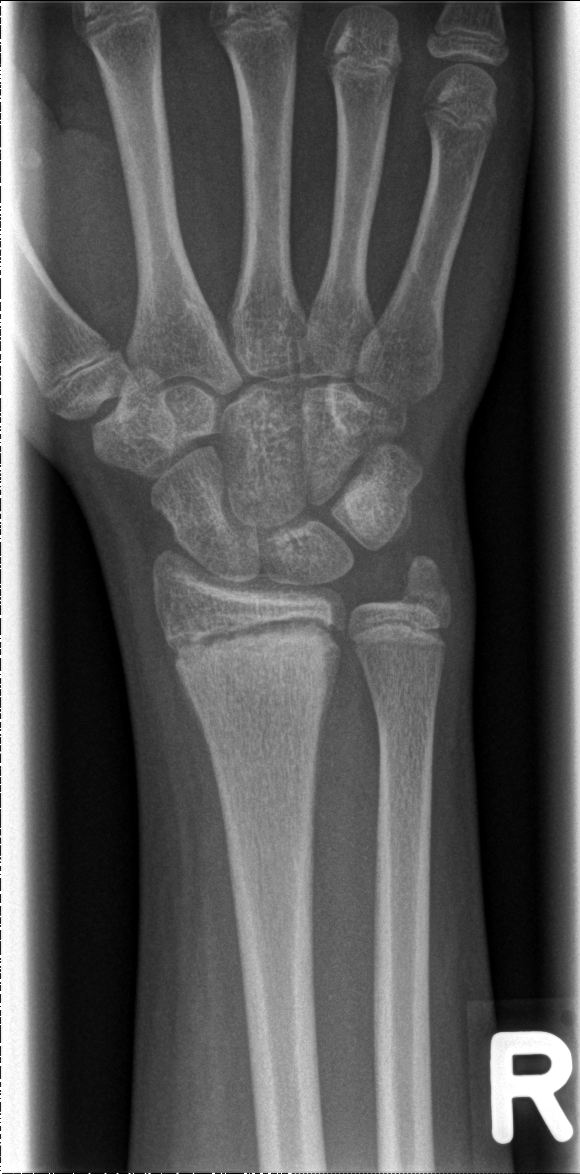
Right plain radiograph of the wrist, frontal view, 13.4-year-old girl, follow-up —
  fracture: 2 @ (169, 615, 348, 708); (399, 549, 454, 613)